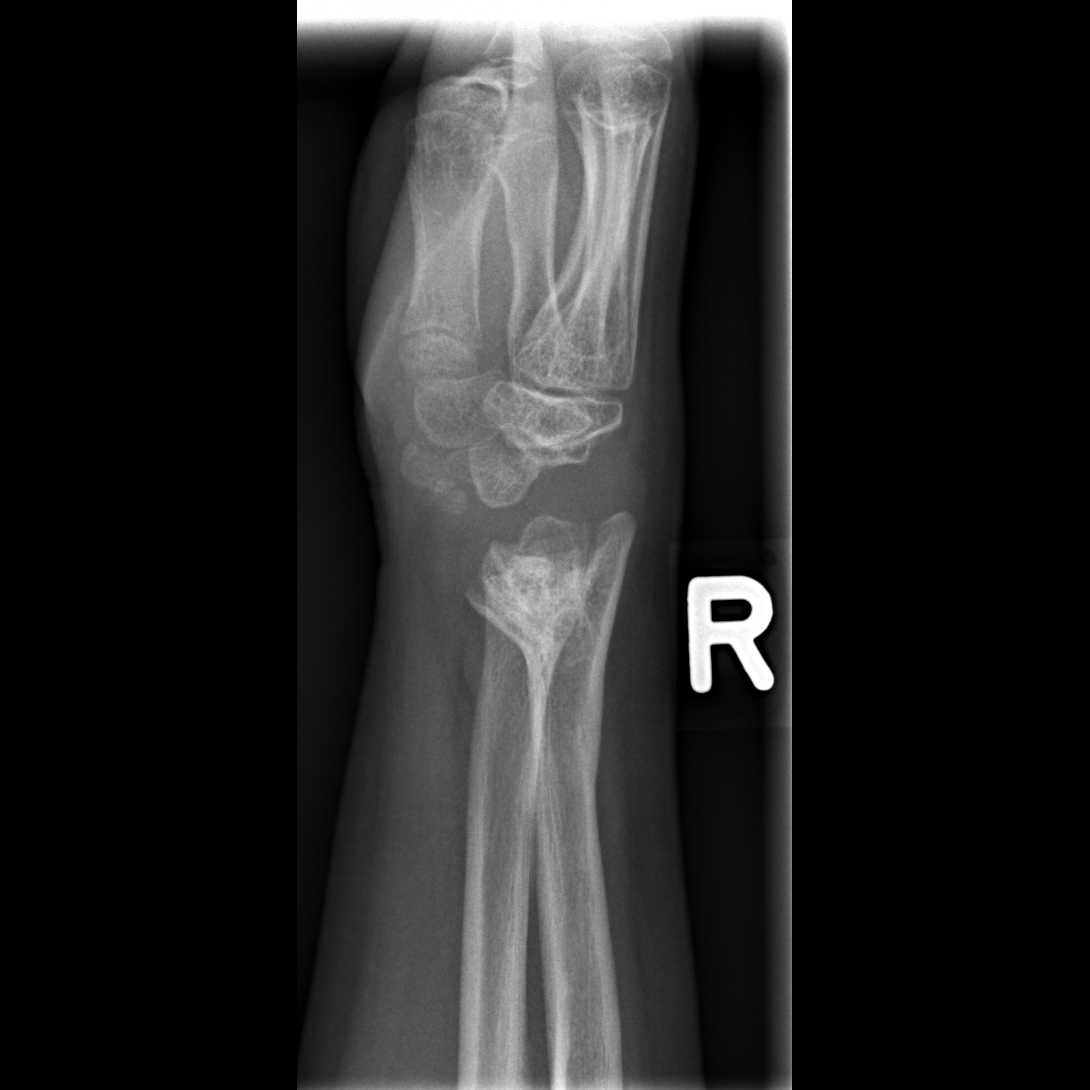
Lat projection, right wrist X-ray, pediatric patient (male, age 9.2).
Fracture: none labeled. Bone anomaly: [458, 505, 640, 676]; [392, 405, 627, 511].